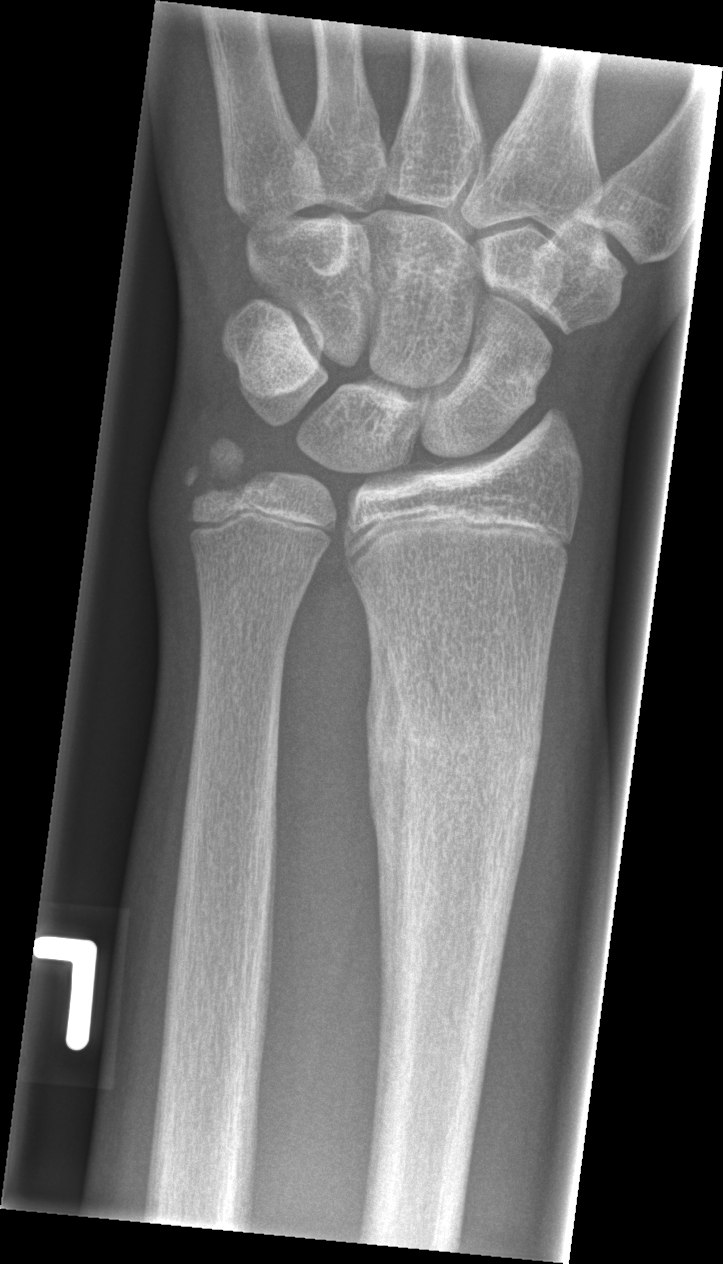

Lt wrist XR, PA/AP projection, follow-up, Siemens —
- Bounding boxes in image-pixel xyxy.
- Fractures — (364, 665, 548, 822) (180, 434, 277, 504).
- AO code 23r-M/3.1; 23u-E/7.
- Periosteal new bone identified at (363, 598, 407, 1044).